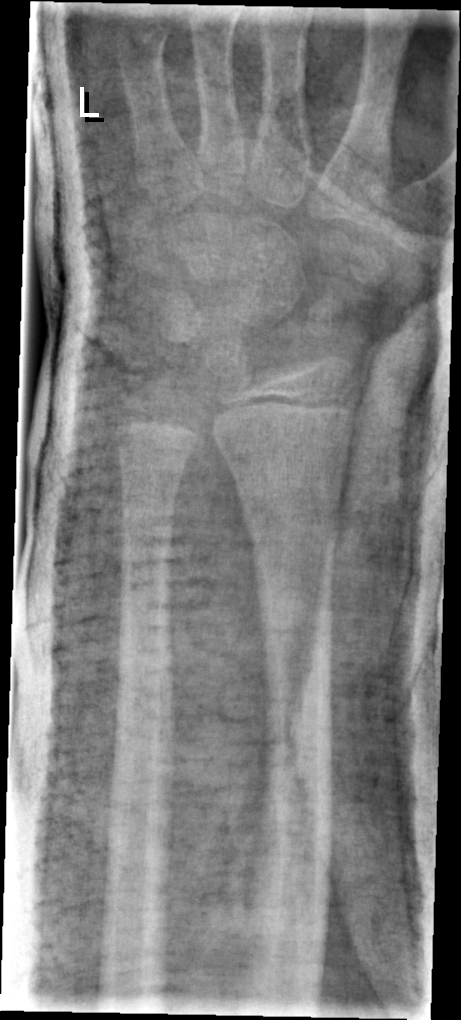

Posteroanterior projection; left wrist plain radiograph of the wrist; girl, 6.9 yo; subsequent exam; cast present; 461 x 1020 px
• Fx present but not clearly seen in this view.